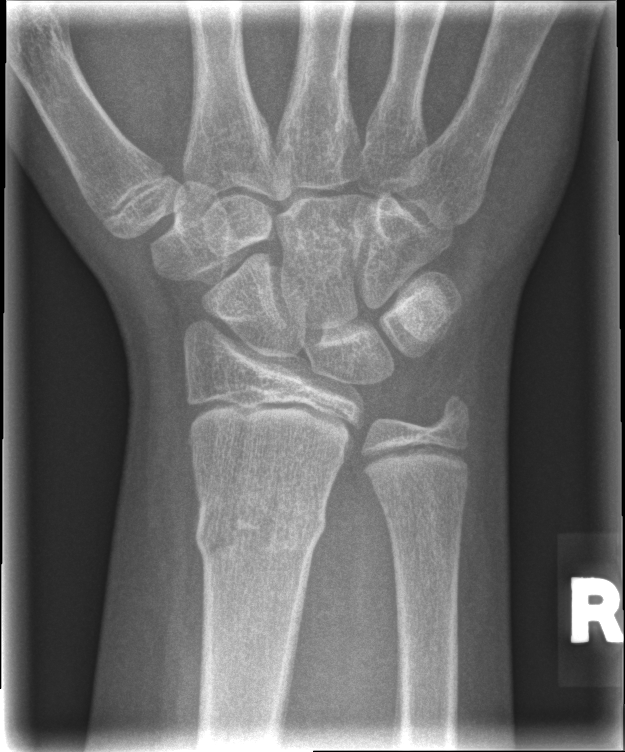 Right plain radiograph of the wrist | AP | 11.6-year-old female
{
  "_coords": "bounding boxes in image-pixel xyxy",
  "fracture": "190 496 334 567 | 417 384 481 450",
  "ao": "23r-M/2.1; 23u-E/7"
}